Lt wrist plain film; PA/AP; age 11.9 y, boy; presentation radiograph — 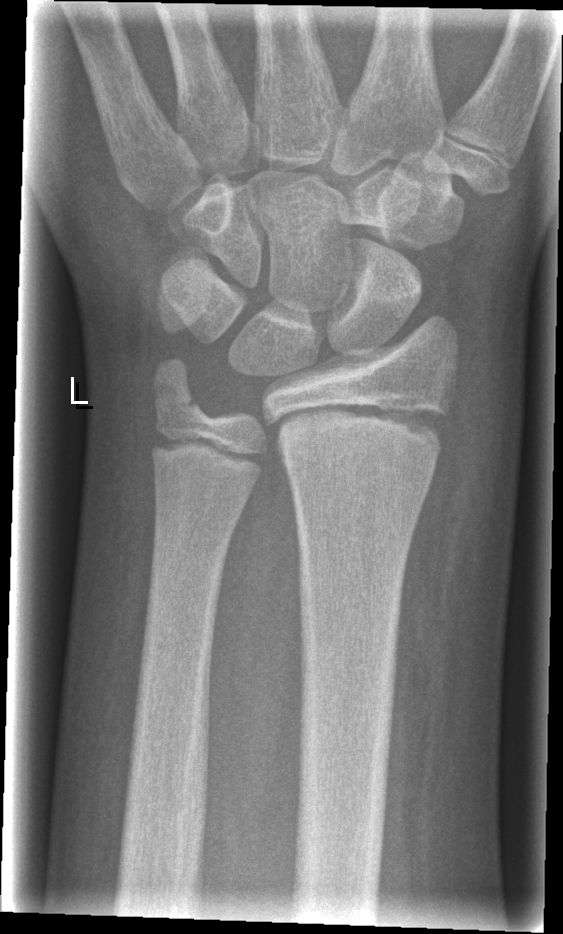 (boxes as x1,y1,x2,y2 (top-left / bottom-right, pixel units))
Q: Is there a fracture?
A: Fractures — (left=262, top=393, right=453, bottom=468), (left=146, top=356, right=218, bottom=435)